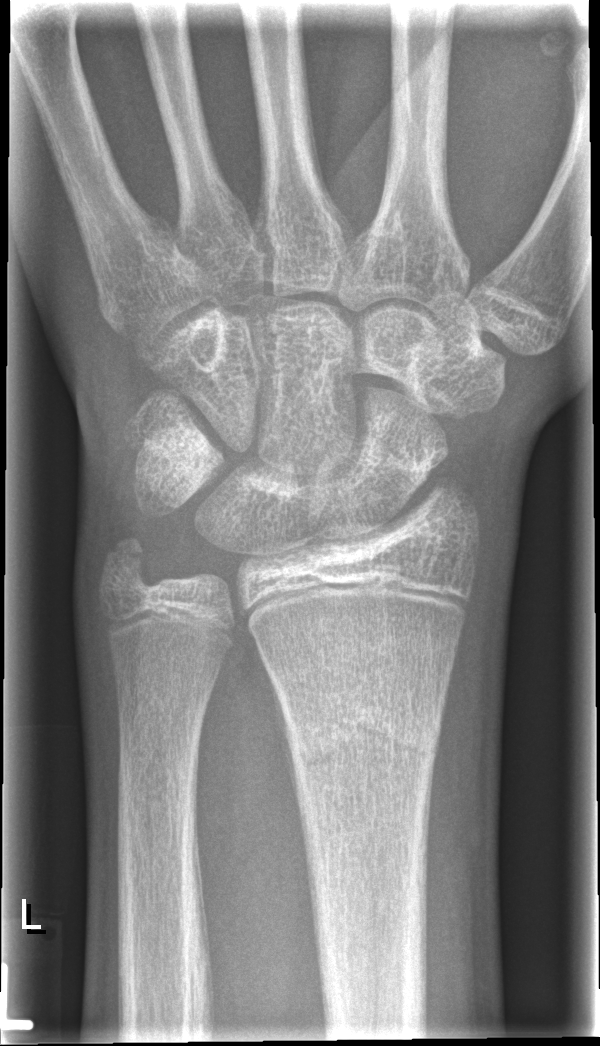

PA projection · left wrist radiograph · pediatric patient (male, age 16.4) · follow-up · 86.4 mm image width · 600x1046 —
{"osteopenia": "present", "ao": "23r-M/3.1; 23u-E/7", "fracture": "2 @ <281,689>-<442,784>, <95,531>-<166,599>"}